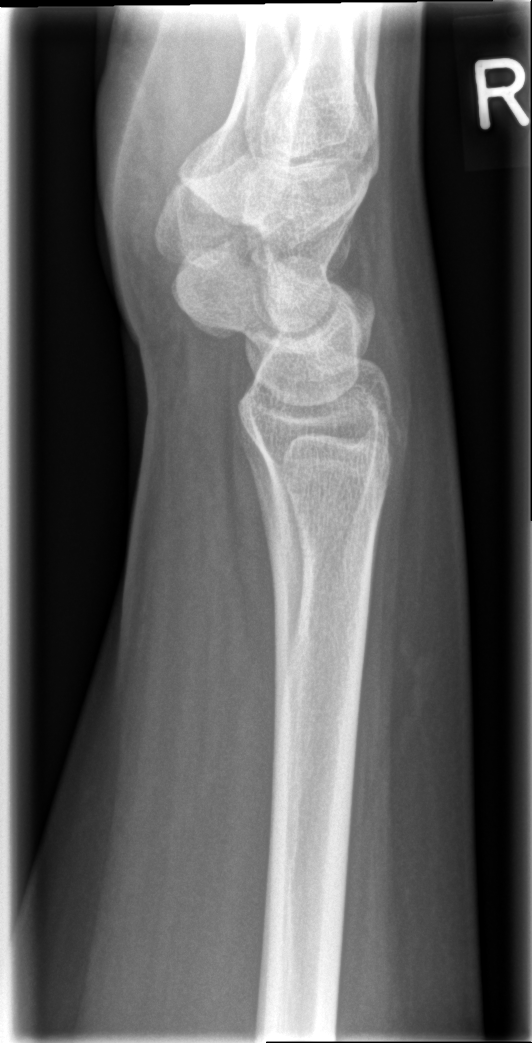

Lateral projection | Rt wrist XR | 16-year-old female | detector: Siemens —
No Fx annotated.